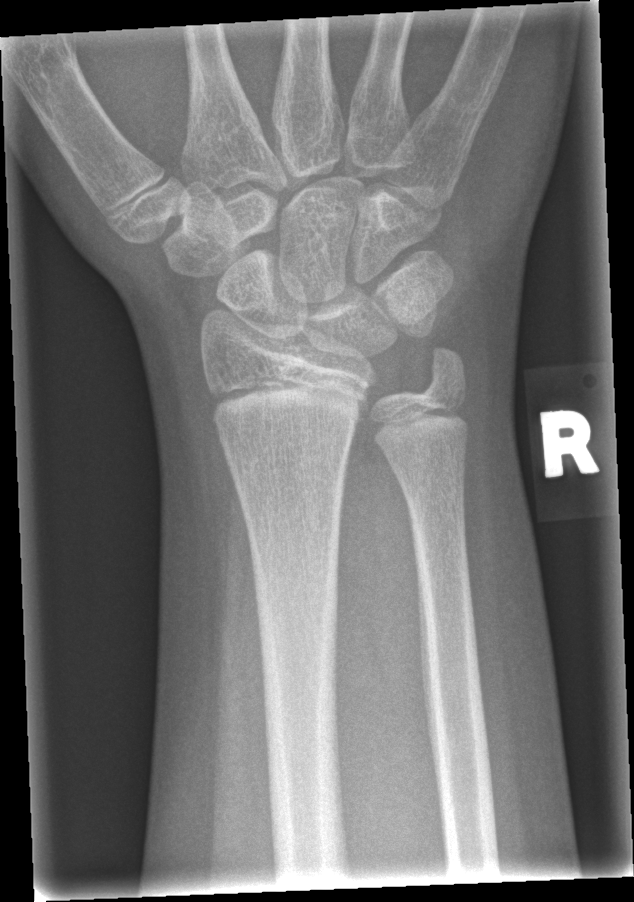
R plain radiograph of the wrist · posteroanterior view · 634 x 902 px.
Findings: Fracture: none labeled.